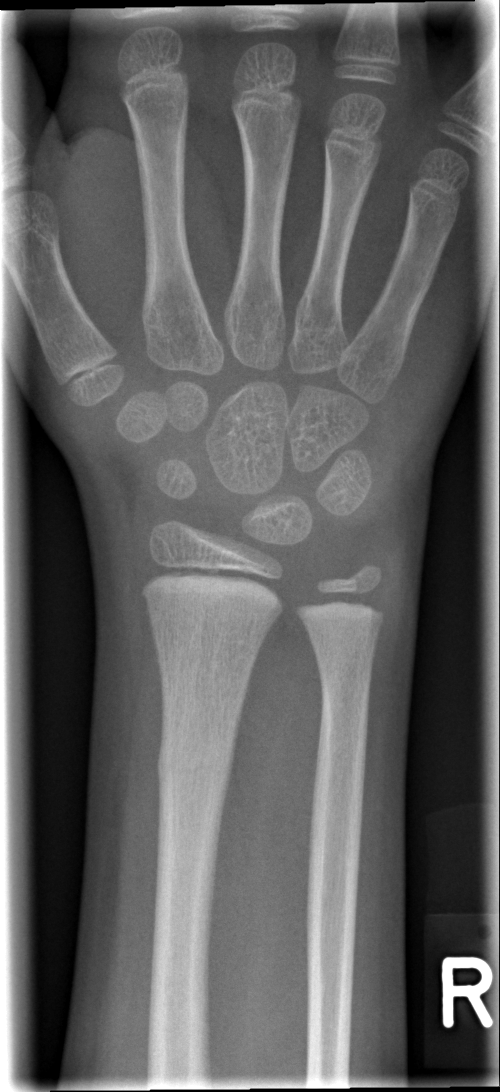

AP projection · right wrist radiograph · age 6.6 y, girl —
* One bone fracture at (149, 712, 242, 804).